Lat view, left pediatric wrist radiograph, pediatric patient (boy, age 10.5), acquired on Siemens
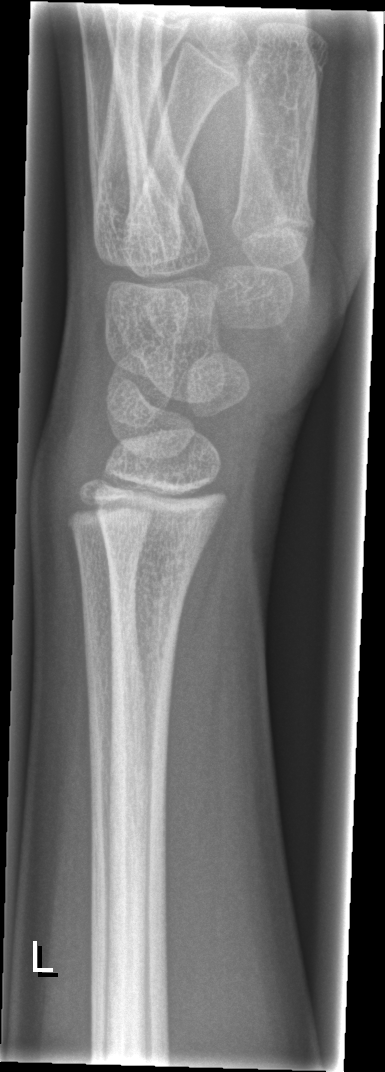
No Fx annotated.